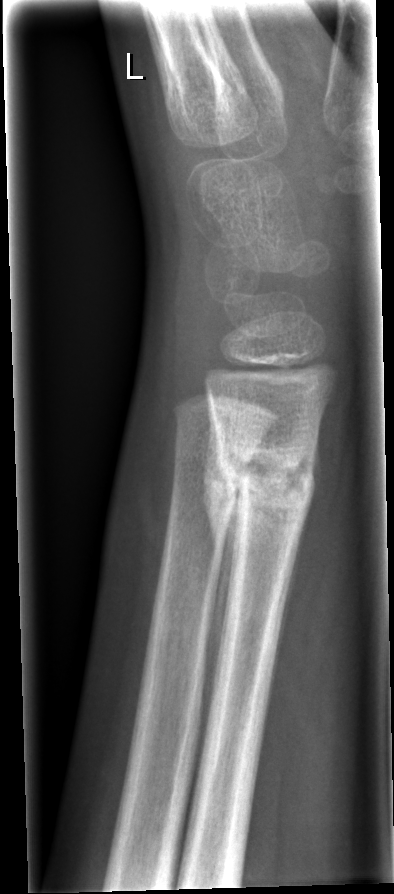 Lat | left wrist plain film | boy, 5.2 yo | follow-up —
  osteopenia: present
  periostealreaction: [x1=200, y1=393, x2=247, y2=695], [x1=265, y1=493, x2=313, y2=717]
  ao: 23r-M/3.1; 23u-M/2.1
  fracture: [x1=214, y1=441, x2=318, y2=519]